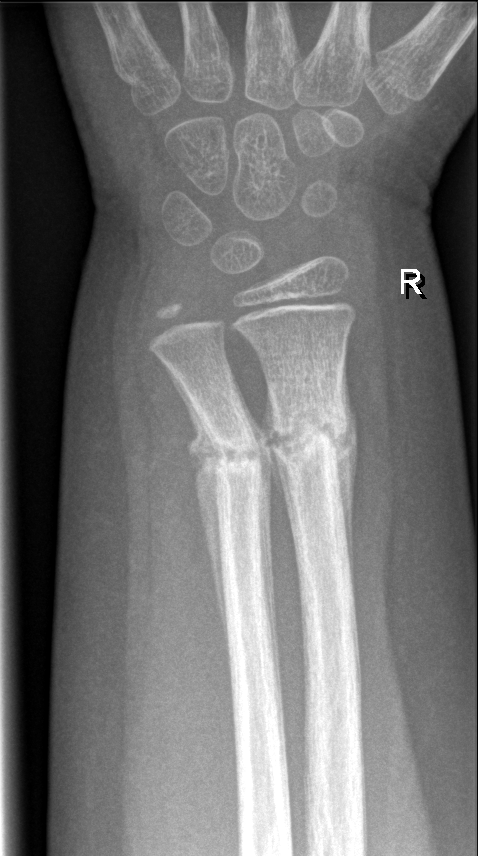
Right wrist XR, PA/AP projection, pediatric patient (girl, age 5.5), follow-up, Siemens —
Q: AO code?
A: AO code 23-M/3.1
Q: Bone density?
A: Osteopenia
Q: Fracture present?
A: Fx identified at (264, 404, 351, 462) (208, 426, 267, 480)
Q: Any periosteal thickening?
A: Periosteal thickening identified at (163, 361, 230, 656) (232, 374, 285, 745) (331, 354, 359, 605) (261, 385, 300, 553)